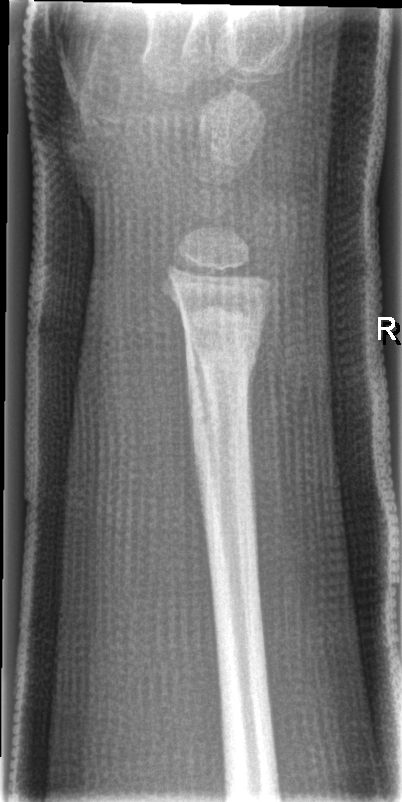 Right wrist X-ray, lat, imaged through cast —
{
  "fracture": "(179, 306, 268, 400)",
  "ao": "23r-M/2.1"
}